PA/AP · L pediatric wrist radiograph · male, 14.5 yo · cast present — 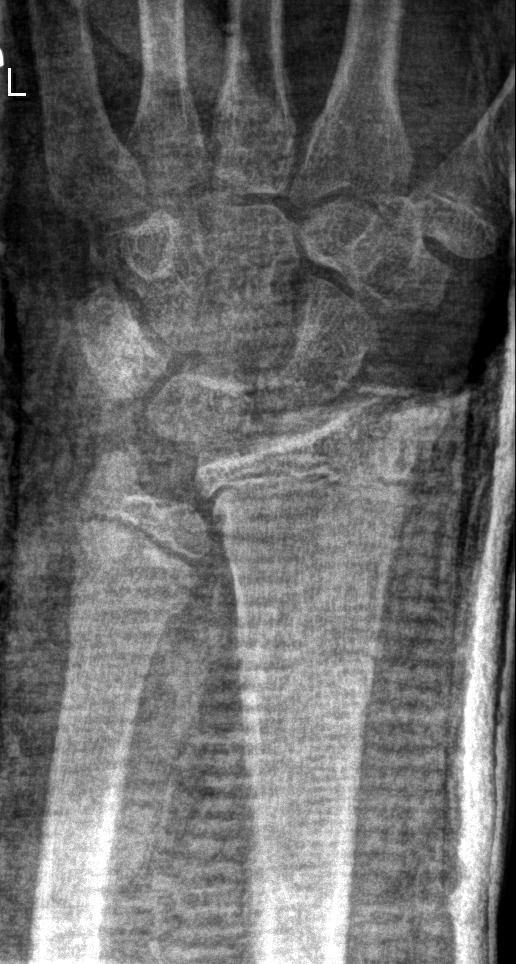 - One bone anomaly at [x1=70, y1=408, x2=251, y2=628].
- AO/OTA classification: 23r-M/3.1; 23u-M/2.1.
- Fractures — [x1=230, y1=629, x2=379, y2=731] [x1=66, y1=553, x2=190, y2=641].